L wrist plain film | AP projection | 633x1210
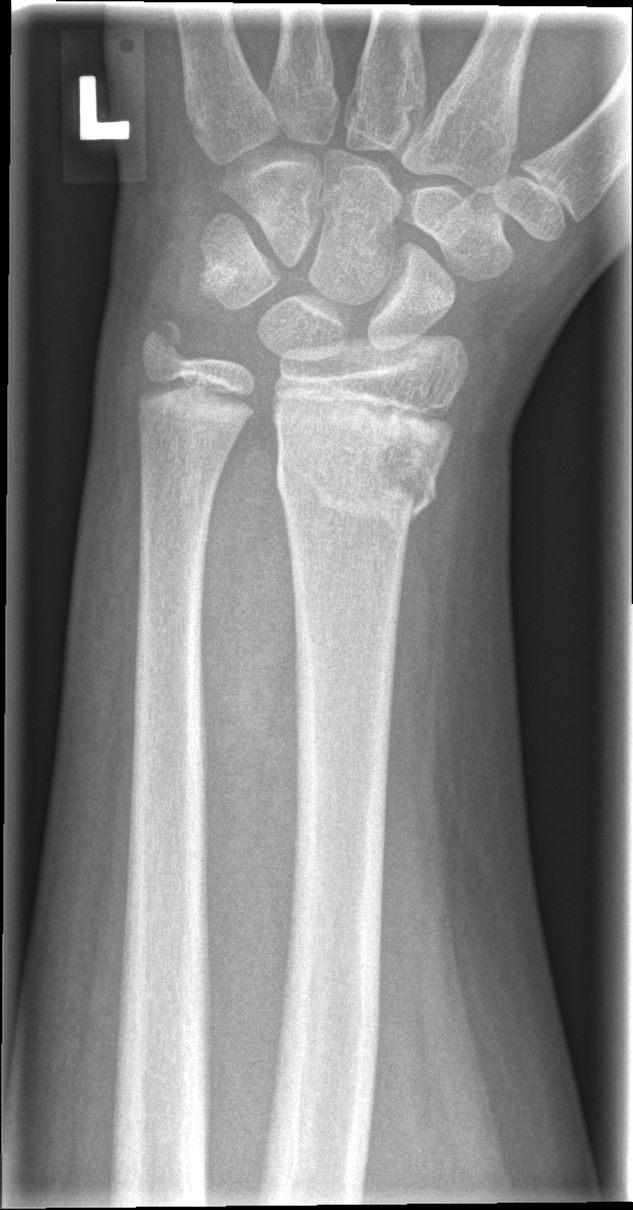 FINDINGS — Fx: (270, 405, 446, 528); (137, 314, 193, 373). AO code 23r-M/3.1; 23u-E/7.